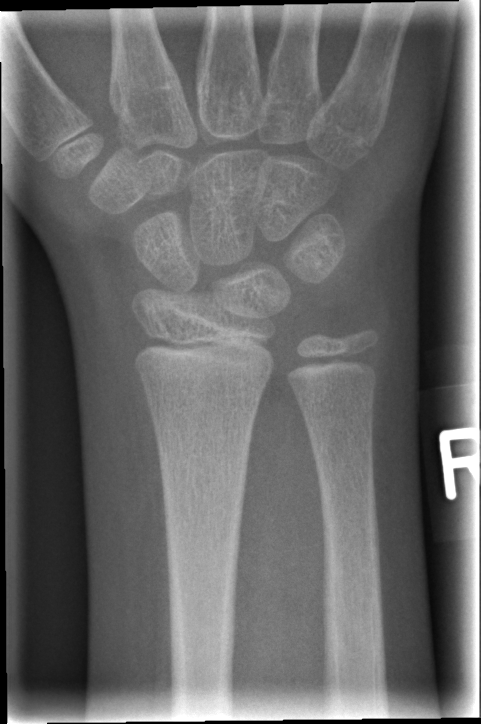 Right pediatric wrist radiograph · frontal projection · initial study
Fracture: present but not clearly seen in this view.